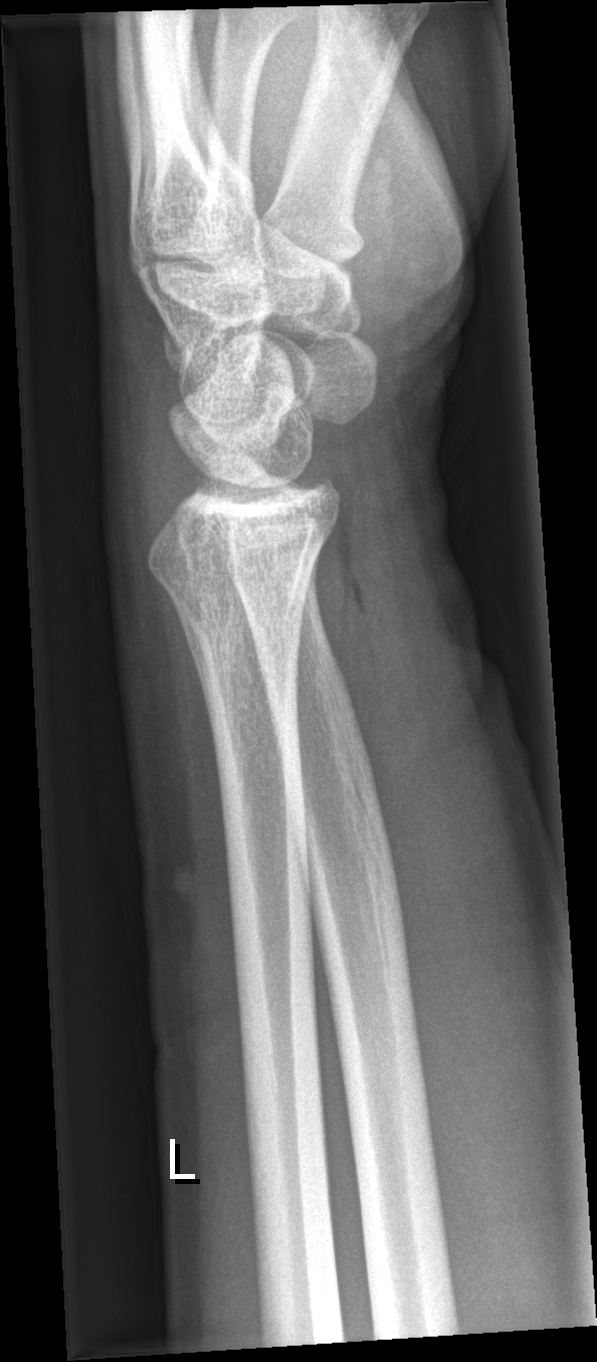 Lat view | left plain radiograph of the wrist | age 15.8 y, boy | 597x1362:
(bounding boxes in image-pixel xyxy)
AO classification = 23r-M/2.1; 23u-E/7
periosteal new bone = 1 @ [x1=181, y1=606, x2=216, y2=732]
Fx = 1 @ [x1=160, y1=553, x2=311, y2=682]